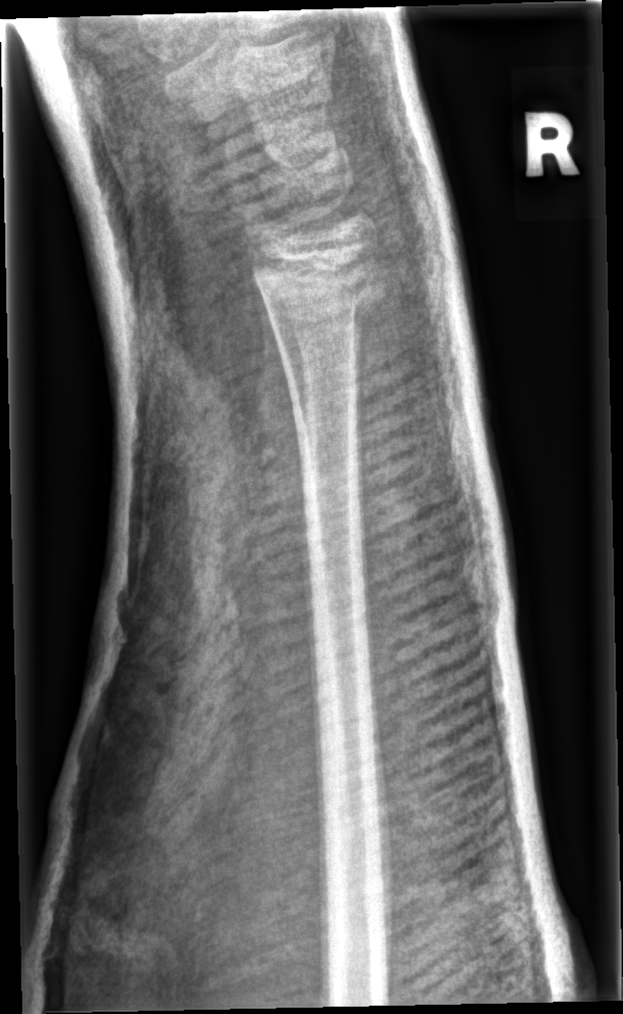
Lat view · Rt wrist plain film · pediatric patient (female, age 9.4) · 89.7 mm image width · 623 x 1014 px.
FINDINGS: AO code 23r-M/2.1. Fx: [248, 236, 385, 321].